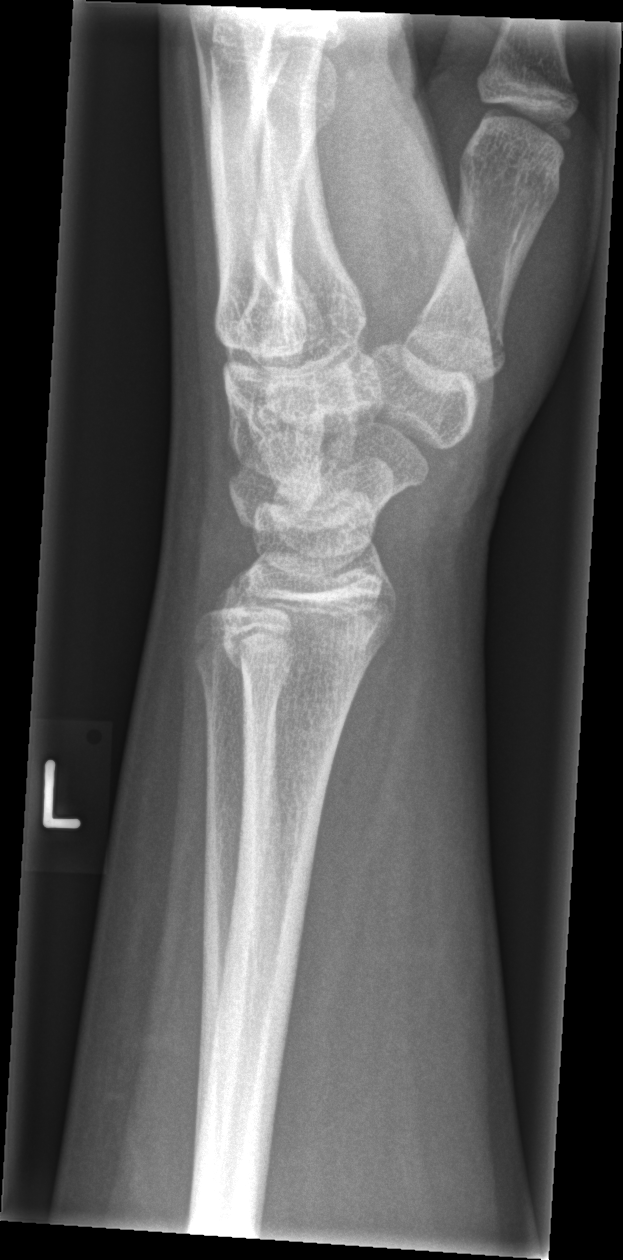 Lat view · L wrist radiograph · male, 13.8 yo.
* Coordinates are [x1, y1, x2, y2] in image pixels.
* Bone fracture: [216, 609, 404, 681].